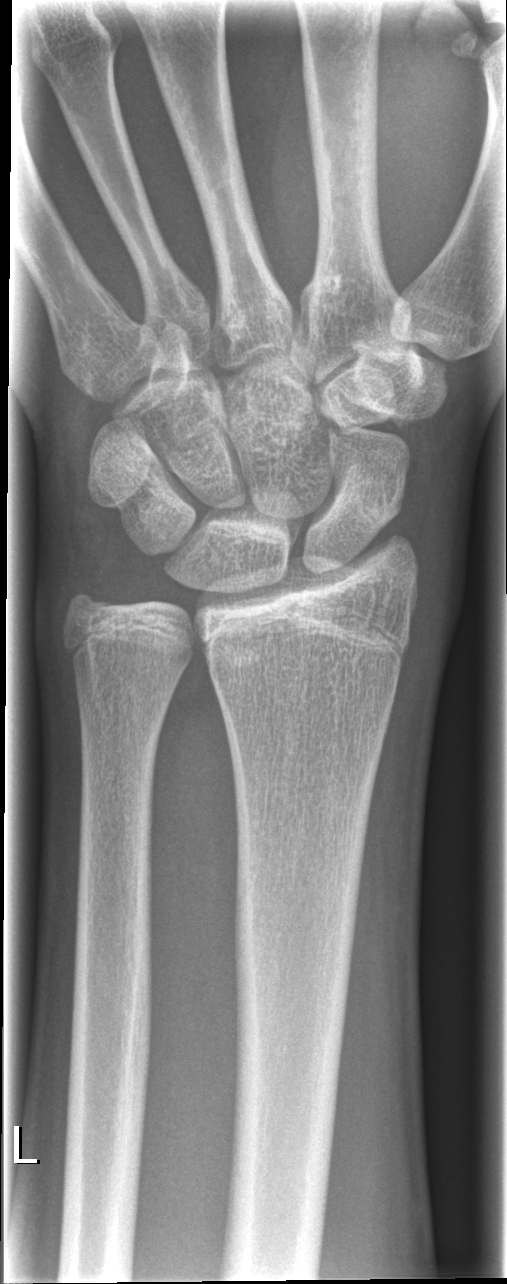
Lt plain radiograph of the wrist · PA · index exam
Fx: none.